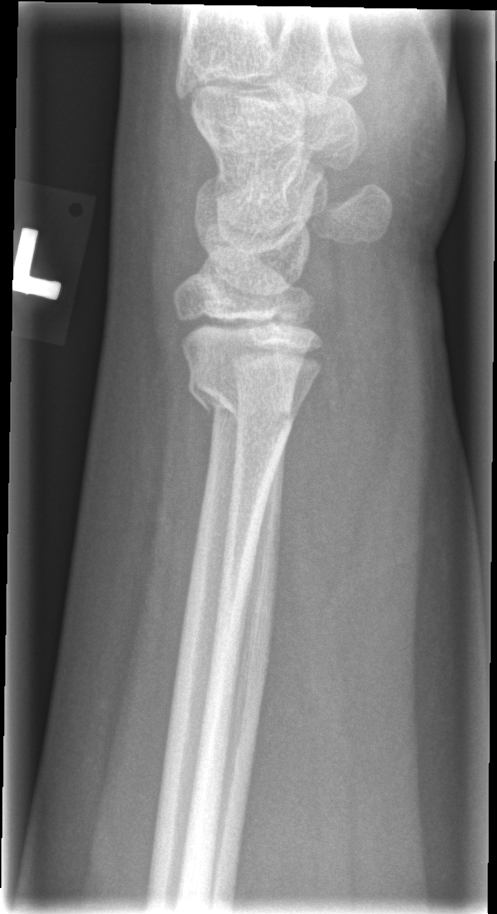
Lateral projection | Lt wrist radiograph —
- Pixel coordinates, top-left origin, xyxy.
- Fracture: (left=185, top=361, right=299, bottom=436).
- Fracture classified AO/OTA 23r-M/3.1; 23u-E/7.